Left plain radiograph of the wrist | lat view | presentation radiograph | 584x1186 —
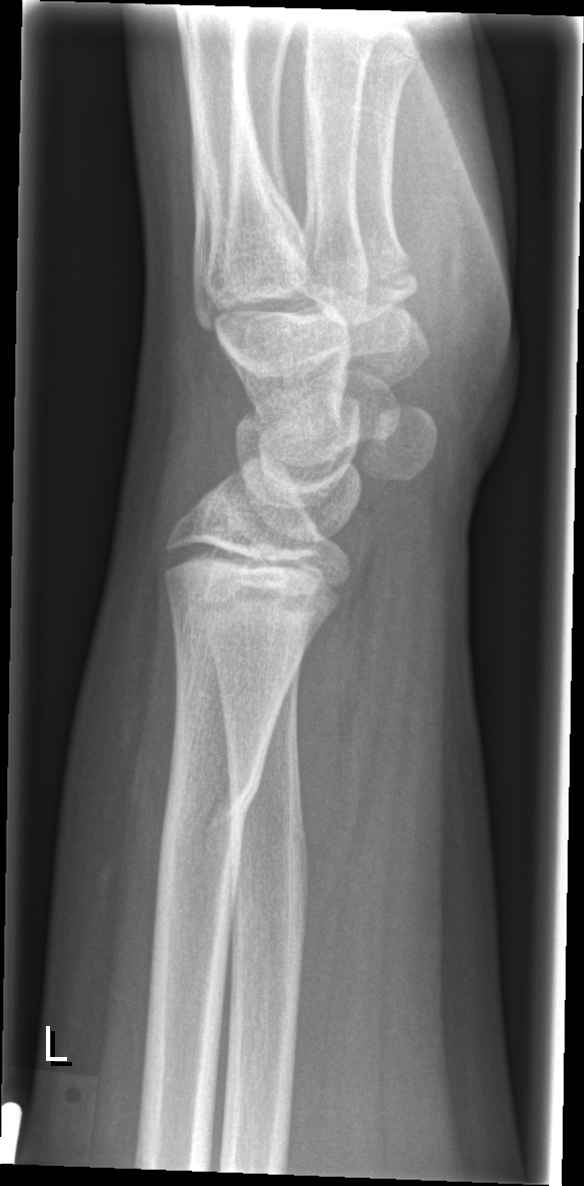
(pixel coordinates, top-left origin, xyxy)
Q: Fracture present?
A: Two Fx at [x1=153, y1=755, x2=272, y2=886], [x1=224, y1=790, x2=311, y2=947]